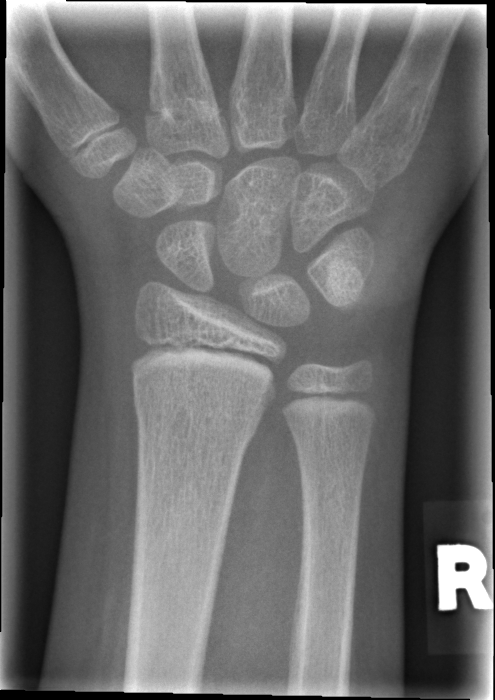

R wrist XR | PA projection | pediatric patient (girl, age 8.6) | image size 495x700:
Fx: [132, 392, 267, 447]